Left wrist pediatric wrist radiograph; posteroanterior view; 7.5-year-old girl; cast in situ; Siemens; image width 76.3 mm —

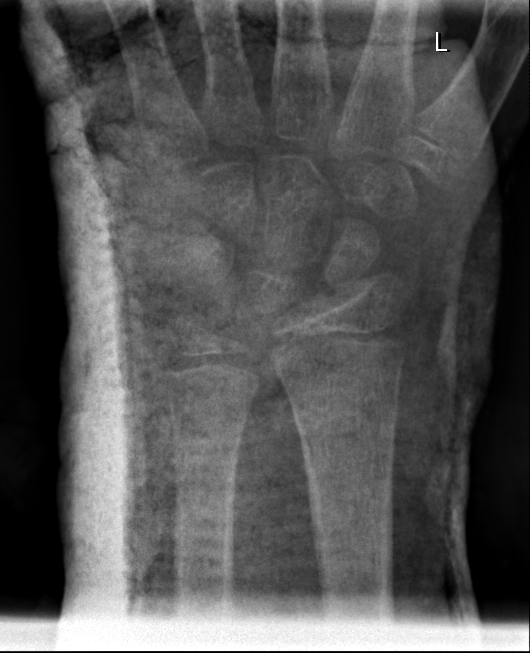 Fx: 270 339 405 423
AO classification: 23r-E/2.1